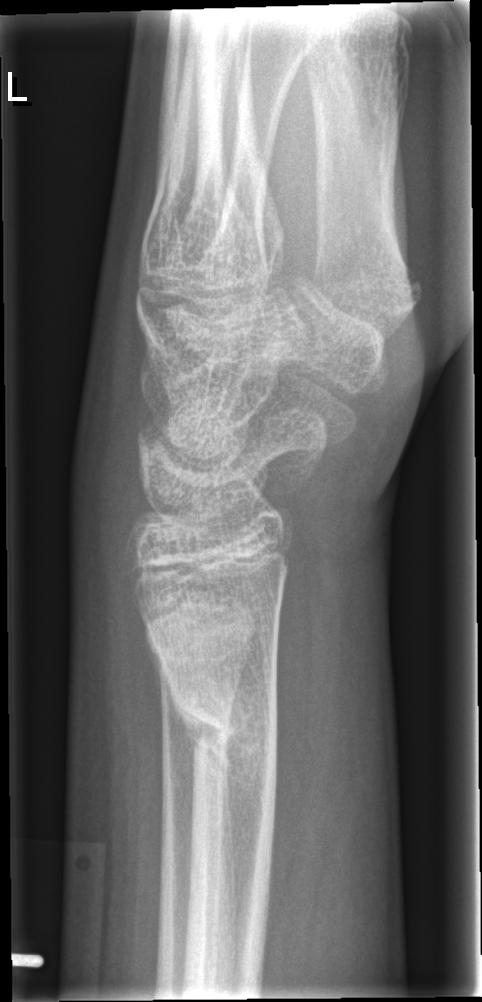
Lat projection; L wrist XR
One fracture at [168, 675, 282, 812].